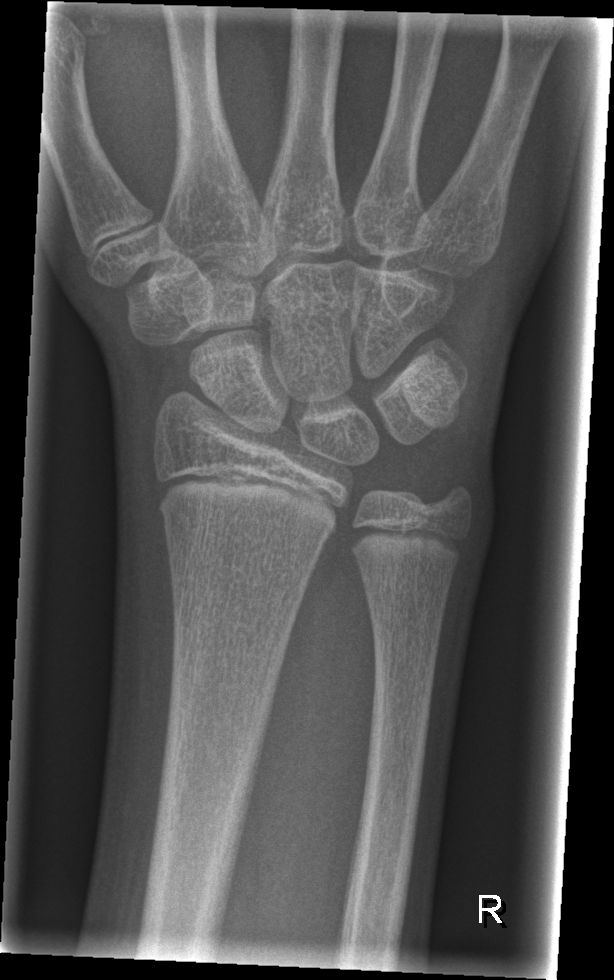

AP view · right wrist plain radiograph of the wrist · pediatric patient (female, age 12.1) · index exam · 614 x 980 px
Fracture: none labeled.